Left pediatric wrist radiograph · AP projection · cast present —
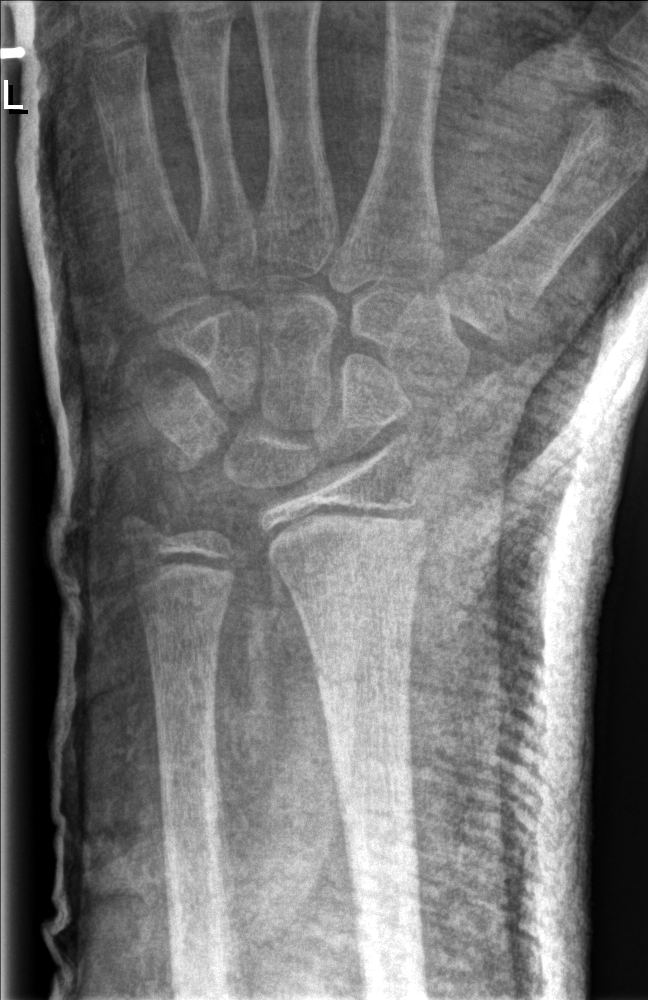
Findings: (boxes as x1,y1,x2,y2 (top-left / bottom-right, pixel units)) Bone fracture identified at [306, 648, 421, 703] [108, 501, 178, 567]. AO code 23r-M/3.1; 23u-E/7.